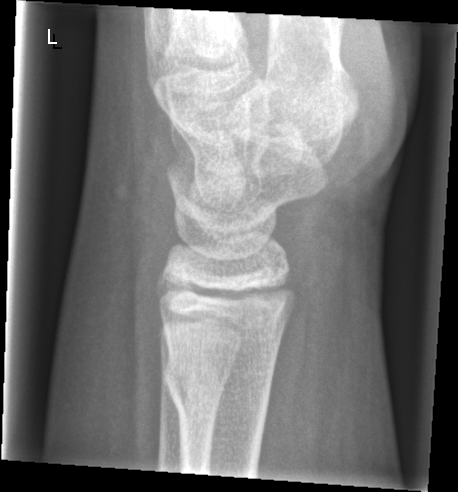
Lateral, Lt pediatric wrist radiograph, pediatric patient (girl, age 9.8), 458 x 492 px.
Bone fracture — 159 348 276 421.
Fracture classified AO/OTA 23r-M/2.1.